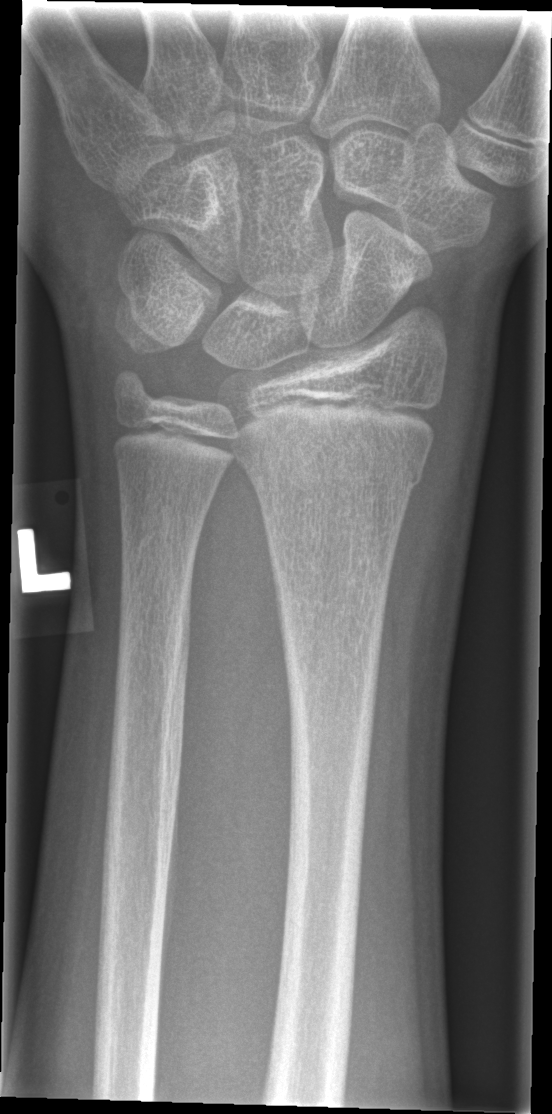 Frontal | L wrist radiograph | pediatric patient (boy, age 16.1) —
Q: AO code?
A: AO/OTA classification: 23r-M/2.1
Q: Fracture present?
A: Fracture identified at bbox(236, 428, 430, 498)